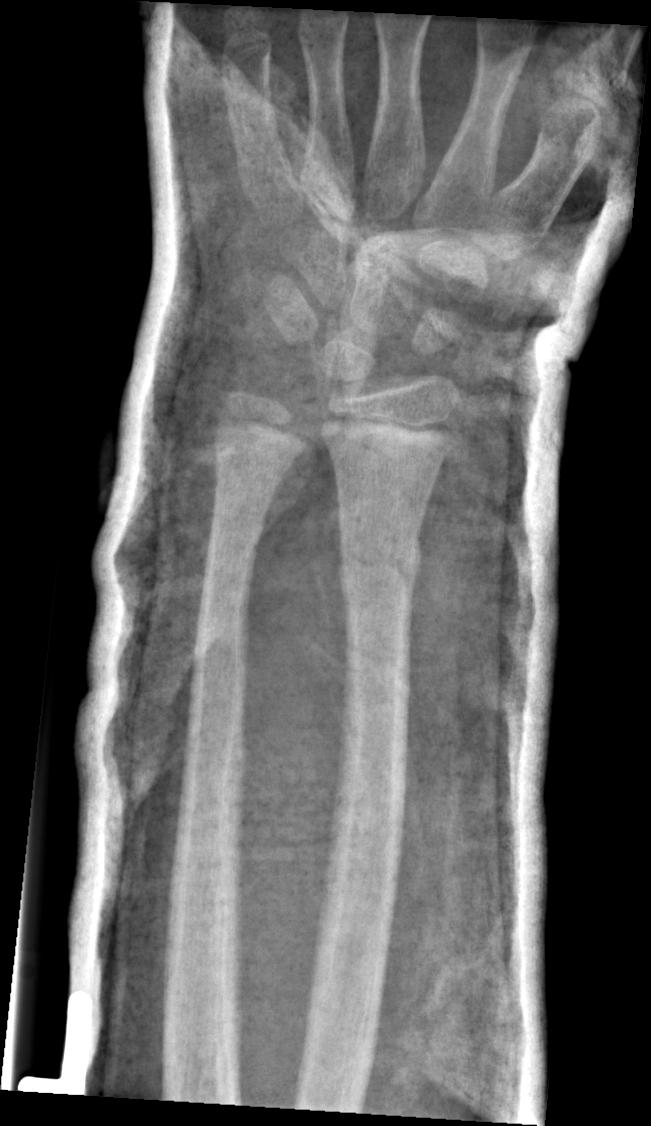

PA view; L wrist X-ray; girl, 5.1 yo; subsequent exam; in cast; detector: Siemens; 93.7 mm image width; 651 x 1126 px:
{
  "ao": "23r-M/3.1; 23u-E/7",
  "fracture": "1 @ <332,537>-<422,598>"
}